Right wrist plain film, lateral, follow-up study 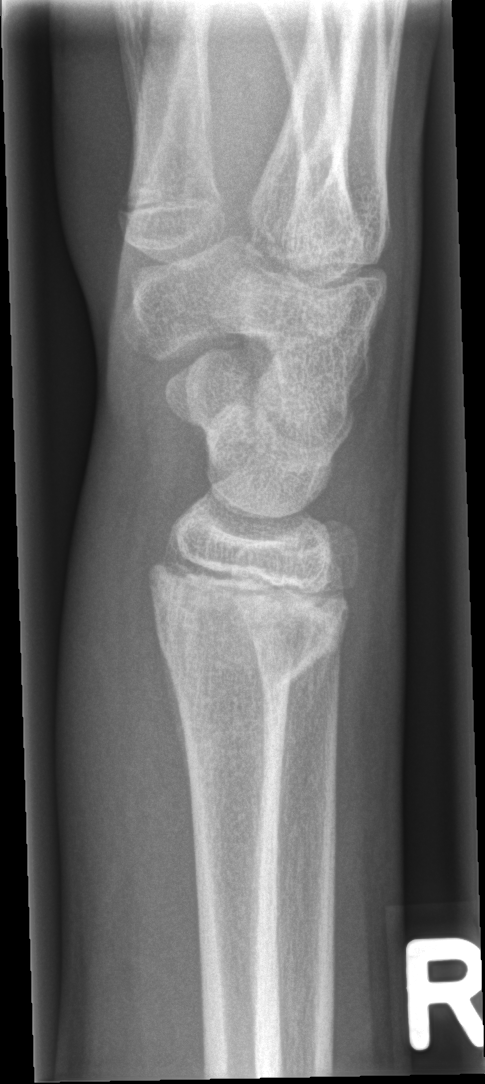 Findings: (pixel coordinates, top-left origin, xyxy) Two periosteal reaction at (274, 649, 334, 931) (159, 642, 192, 802). Fx — (145, 549, 352, 692). Reduced bone mineral density.